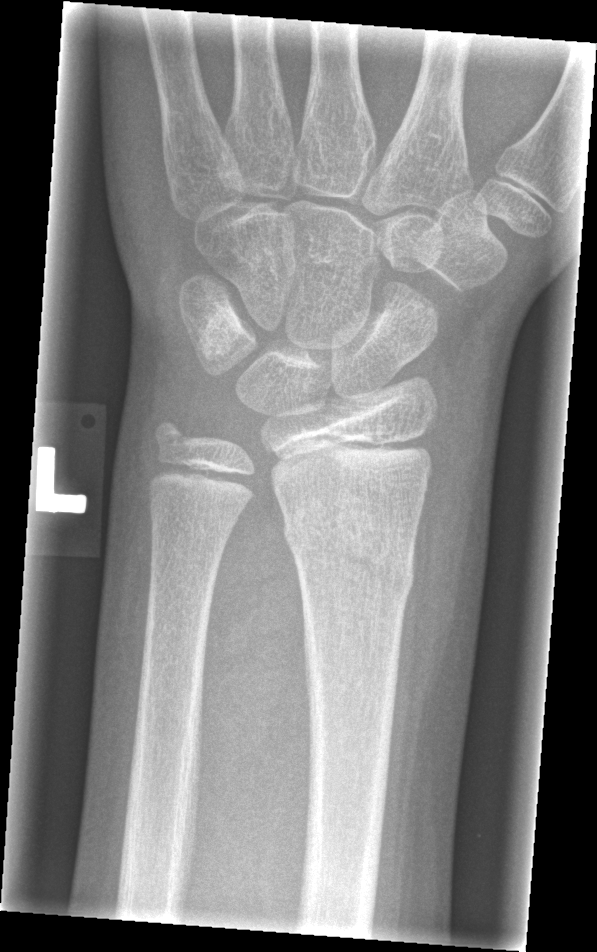
Lt wrist X-ray, AP projection
Bounding boxes in image-pixel xyxy. Fracture identified at (281, 505, 417, 603) (147, 409, 198, 466). Fracture classified AO/OTA 23r-M/2.1; 23u-E/7.